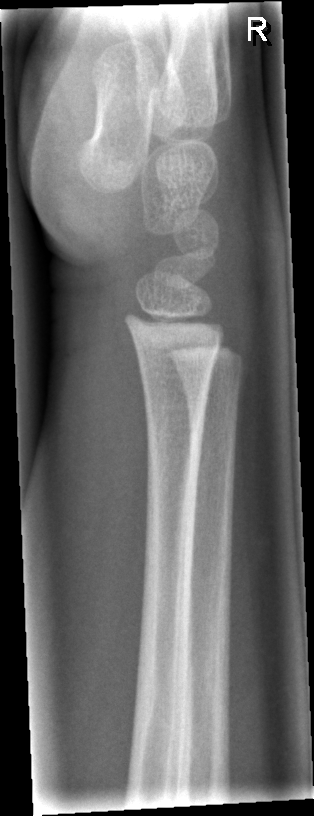 Lat view · right wrist X-ray · age 4.2 y, girl · 314 by 816 pixels
bone fracture = none labeled